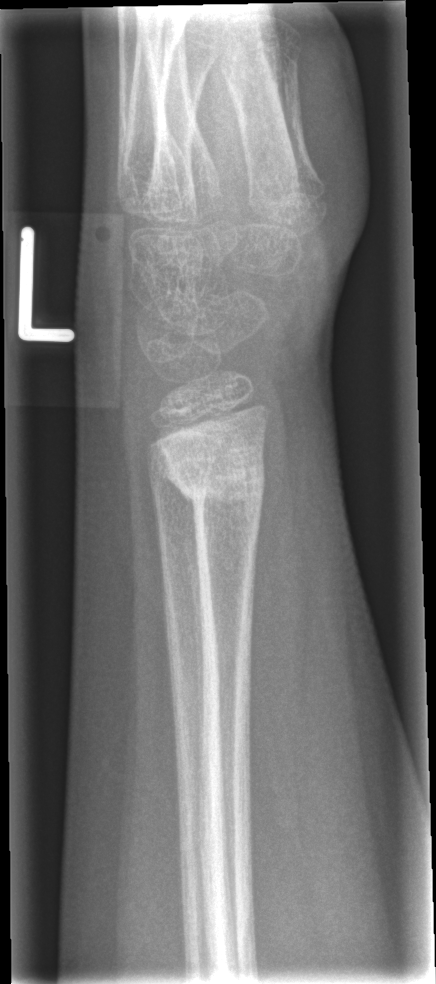 Lateral, left pediatric wrist radiograph, 6.5-year-old female, image 62.8 mm wide.
- Bounding boxes in image-pixel xyxy.
- Decreased bone density (osteopenia).
- One fracture at <154,435>-<268,513>.